PA; left wrist plain film; girl, 3.1 yo
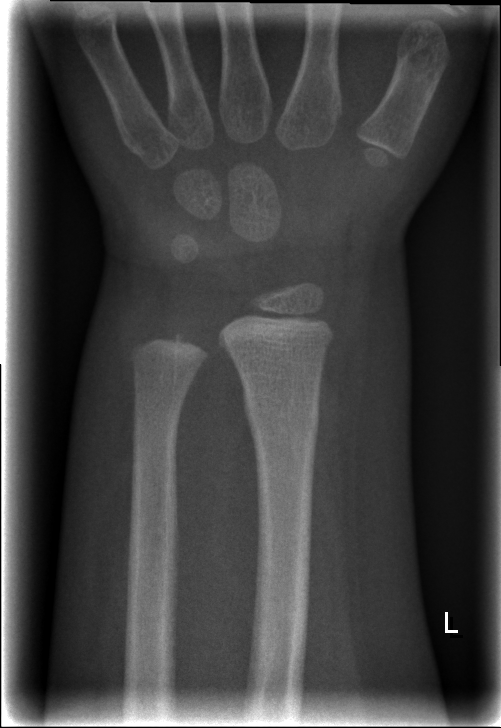 Findings: One fracture at bbox(239, 381, 323, 431). AO/OTA classification: 23r-M/2.1.